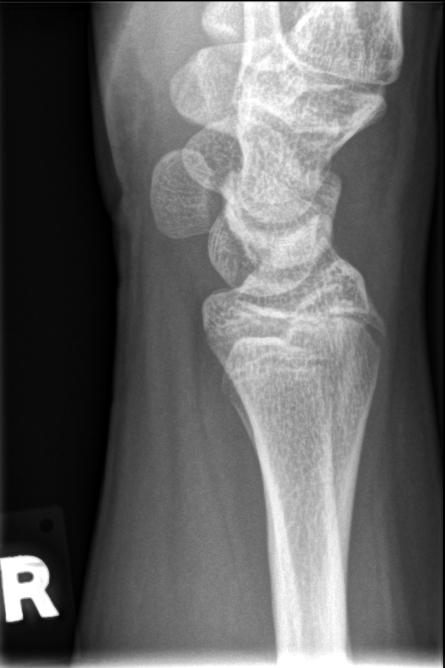

R wrist XR, lat view, 15.6y F, initial study, acquired on Siemens:
Fracture: none labeled